Right wrist X-ray, PA/AP view, 17.3y F, detector: Siemens

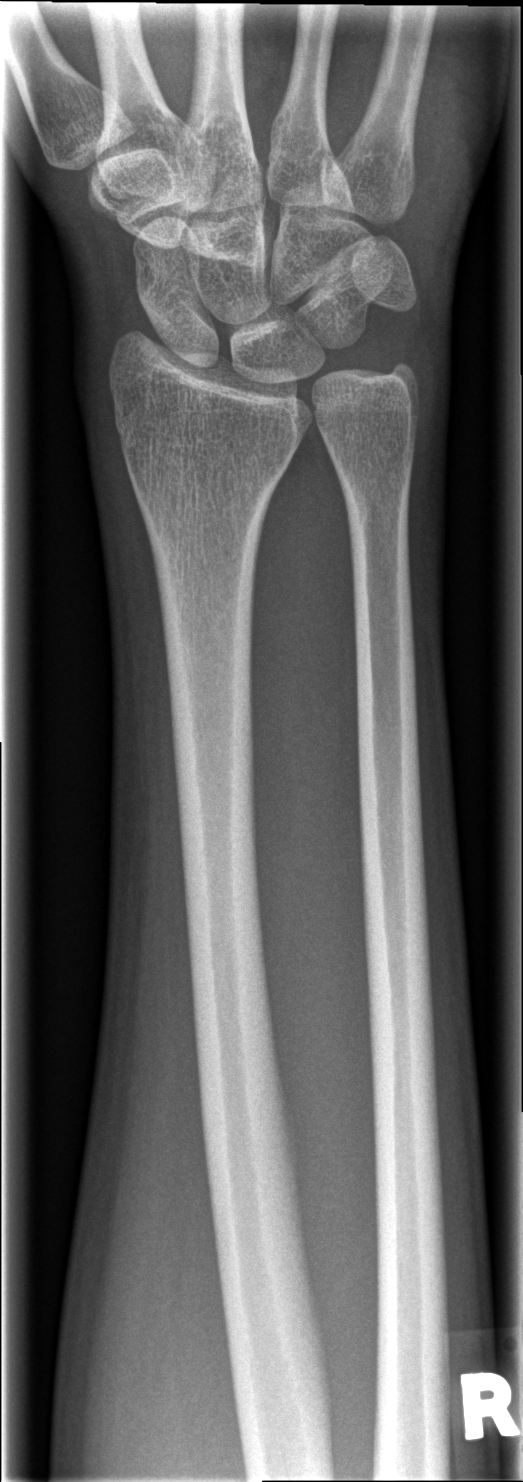
# coordinates are [x1, y1, x2, y2] in image pixels
fracture: none labeled
boneanomaly: bbox(272, 294, 435, 507)